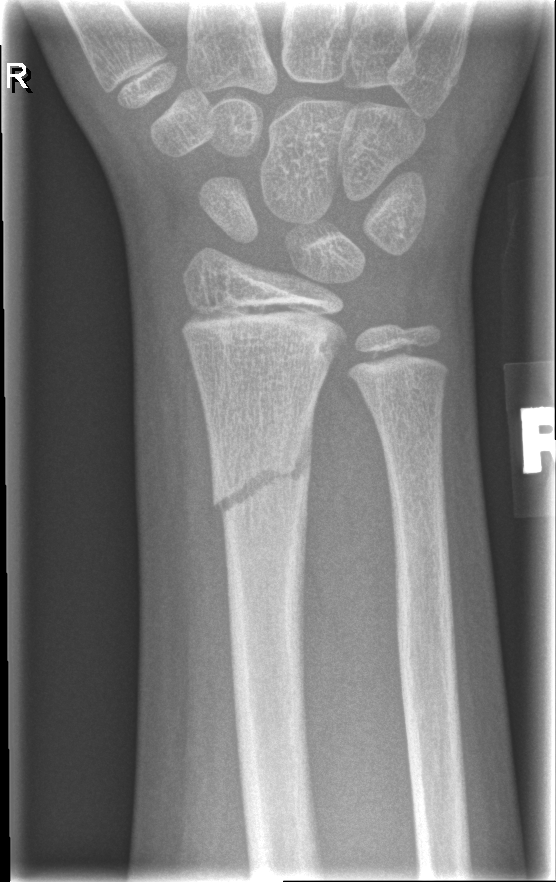 Right wrist X-ray · AP view · 80.1 mm image width —
Bone fracture = 204,424,314,523
AO code = 23r-M/3.1